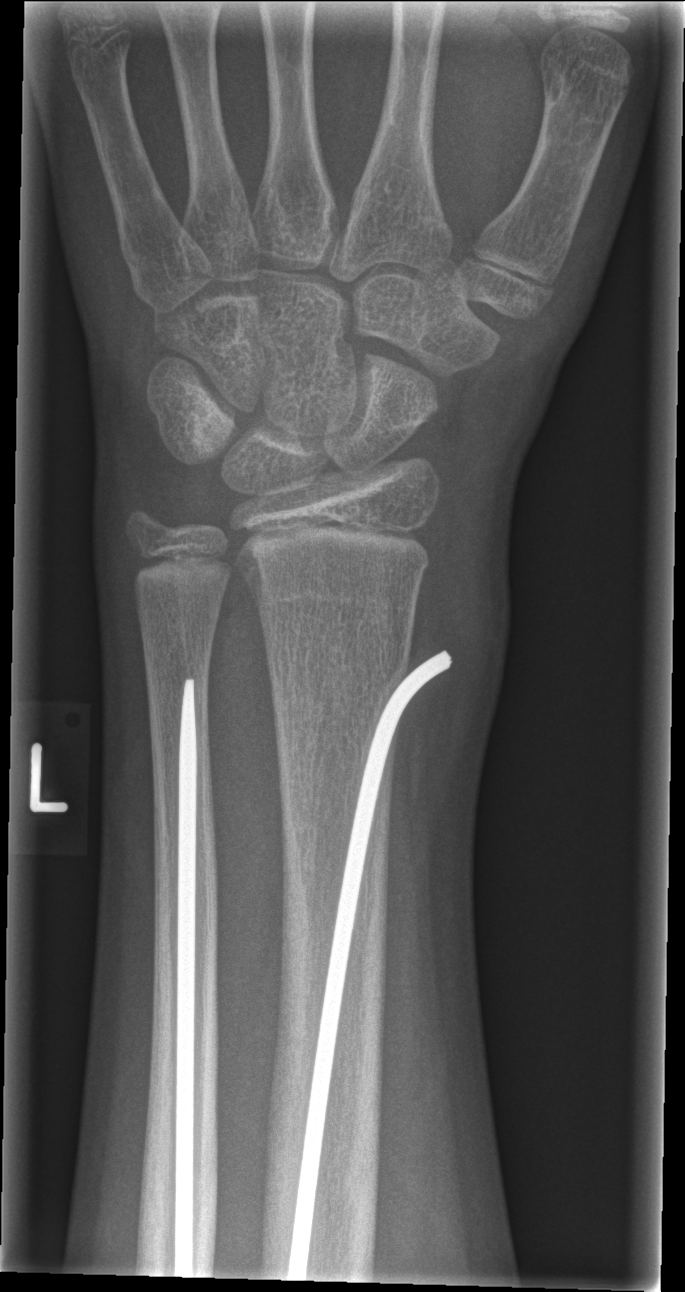

Lt wrist X-ray | PA/AP | 98.6 mm image width:
FINDINGS: Hardware: <283,648>-<454,1284>, <172,678>-<199,1281>. Fracture: none labeled.